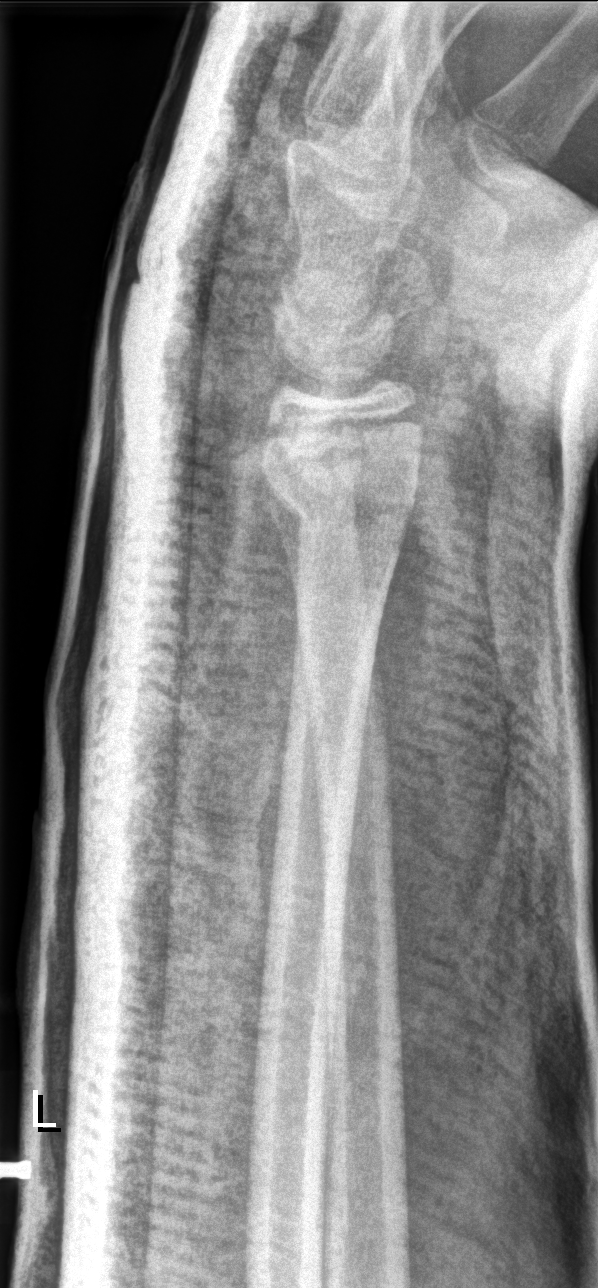
Lat projection; L wrist radiograph; 14y M; cast in situ; 598x1288 —
One Fx at 257,420,425,534. AO/OTA classification: 23r-M/3.1; 23u-E/7.